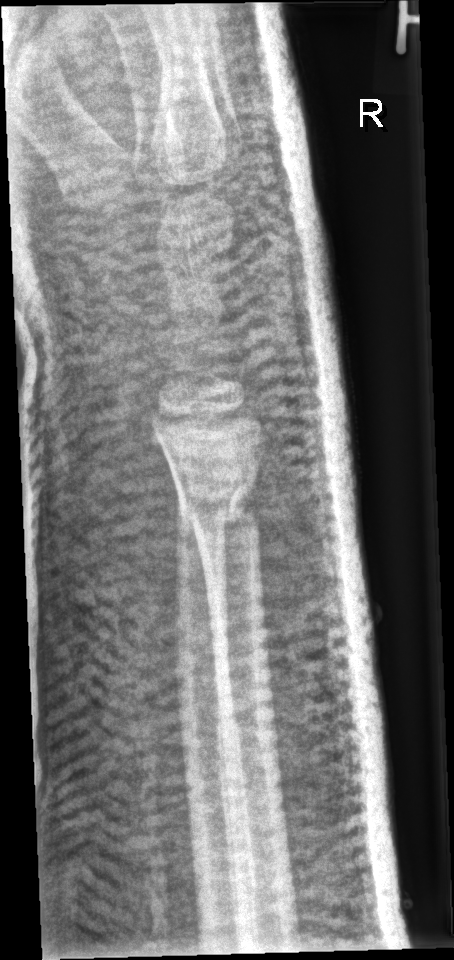
Rt wrist XR | lateral | imaged through cast —
(bounding boxes in image-pixel xyxy)
bone fracture = 1 @ <175,481>-<260,544>